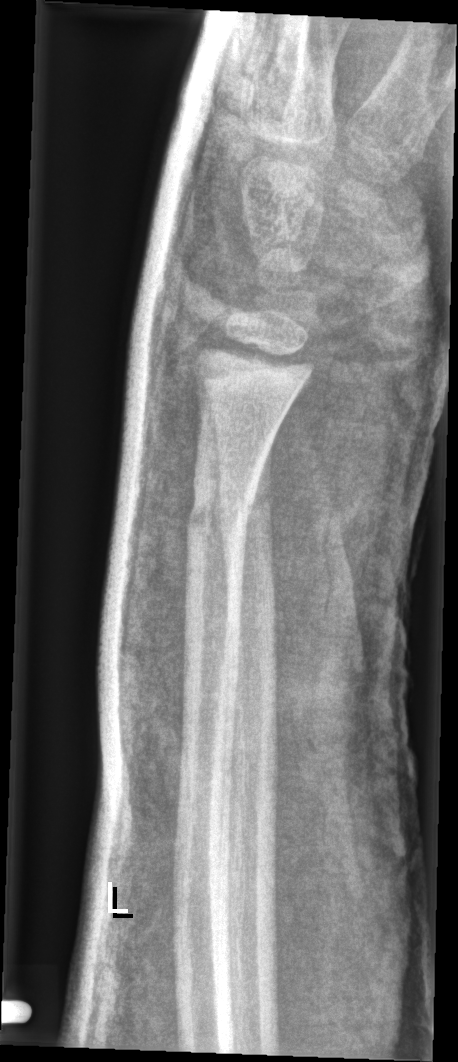 Left wrist X-ray · lateral projection · follow-up · detector: Siemens:
Bounding boxes in image-pixel xyxy. AO/OTA classification: 23r-M/3.1; 23u-M/2.1. Fx — (left=184, top=479, right=260, bottom=542).